Right wrist XR | lat view | 15.1y M | 64.2 mm image width: 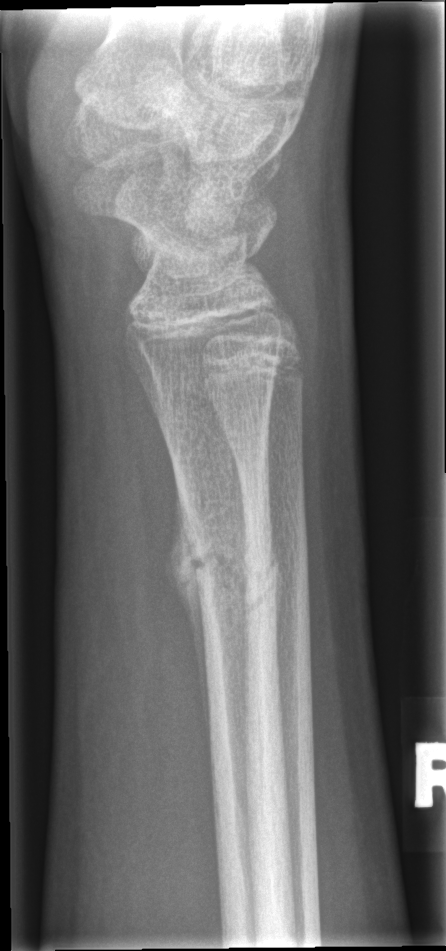

Findings: AO/OTA classification: 23r-M/3.1; 23u-E/7. Reduced bone mineral density. One periosteal thickening at [162, 480, 212, 776]. Fx: [174, 509, 284, 628].